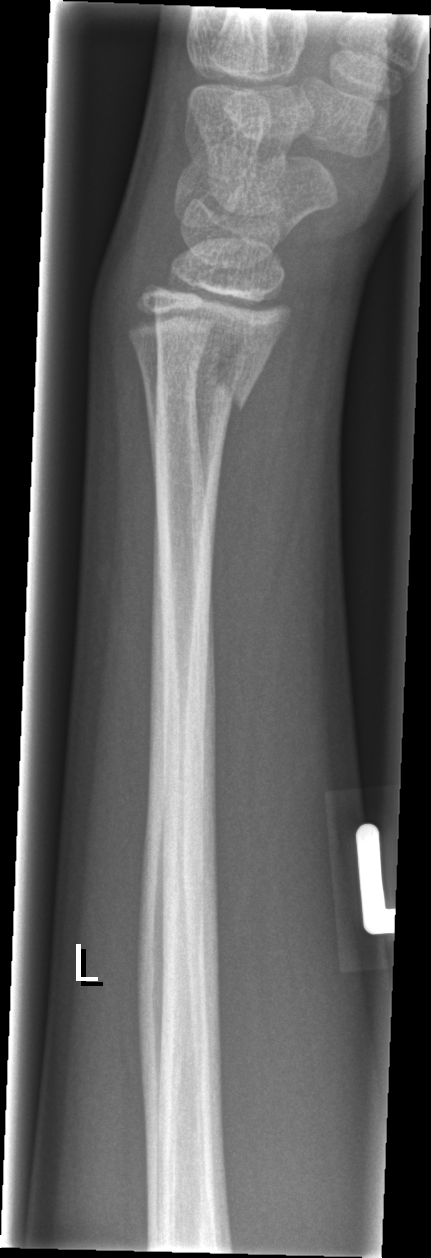
Lat view · L pediatric wrist radiograph · pediatric patient (boy, age 10) —
AO/OTA classification: 23r-M/3.1.
Bone fracture — (149, 348, 261, 432).